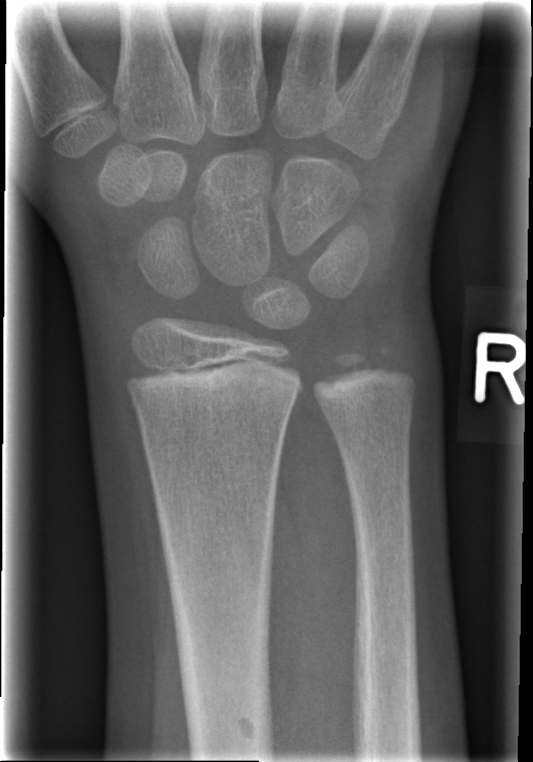

AP projection | R plain radiograph of the wrist | 533 by 762 pixels.
AO code = 23r-M/2.1
Fx = present but not clearly seen in this view